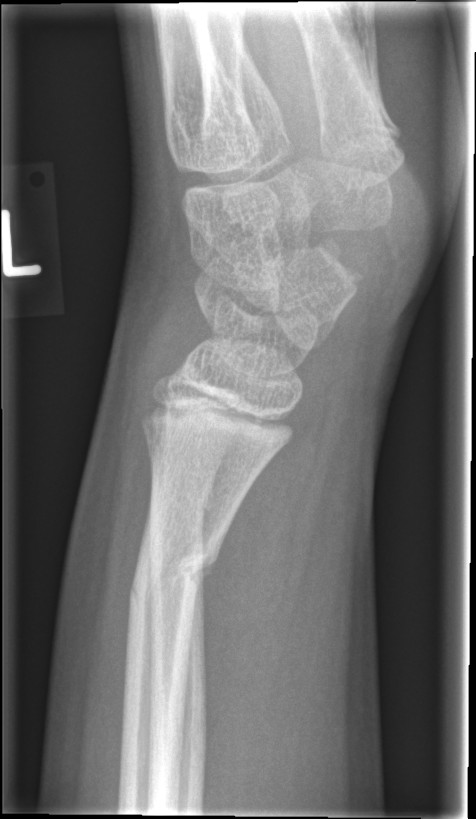
L pediatric wrist radiograph · lateral · 476x819:
Bounding boxes in image-pixel xyxy. Bone fracture — bbox(122, 530, 226, 613). AO/OTA classification: 23r-M/3.1; 23u-M/2.1.